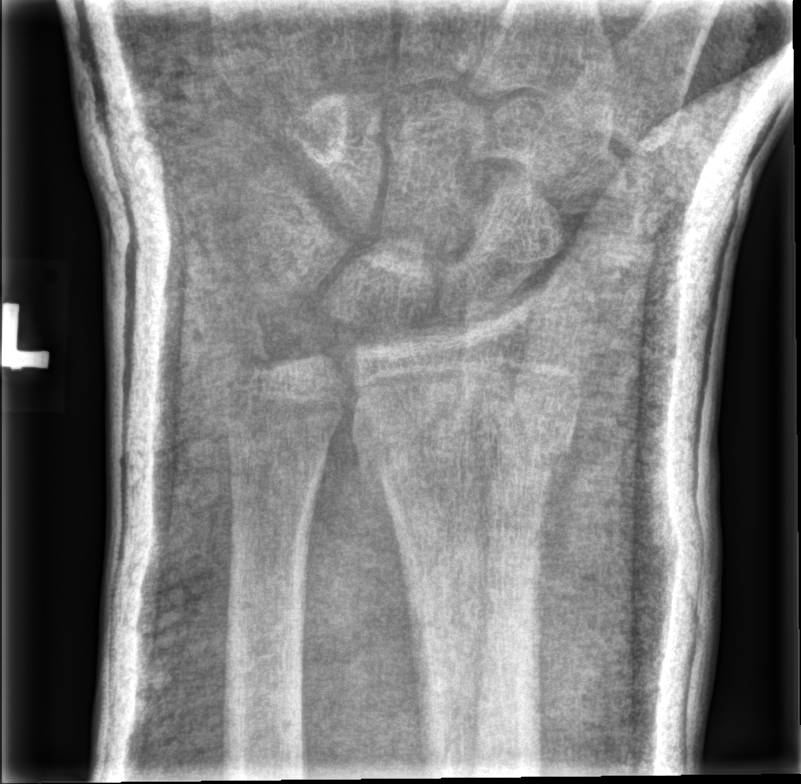

Posteroanterior view; left pediatric wrist radiograph; boy, 16.5 yo; in cast.
Boxes as x1,y1,x2,y2 (top-left / bottom-right, pixel units). Fracture classified AO/OTA 23r-M/3.1; 23u-E/7. Two Fx at 350,396,582,497; 218,314,280,377.